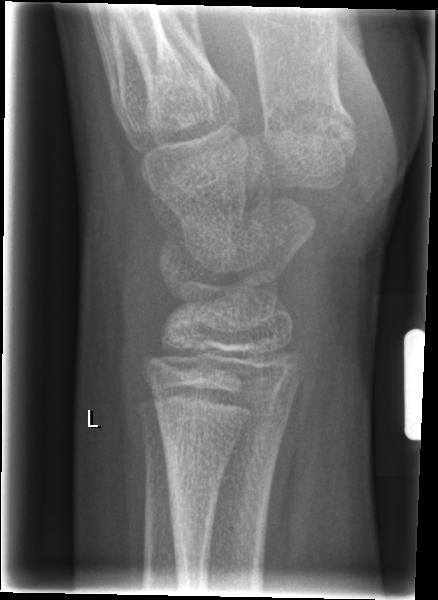 Lat; Lt pediatric wrist radiograph; index exam
fracture = none labeled